R pediatric wrist radiograph | lateral projection | age 11.5 y, boy.
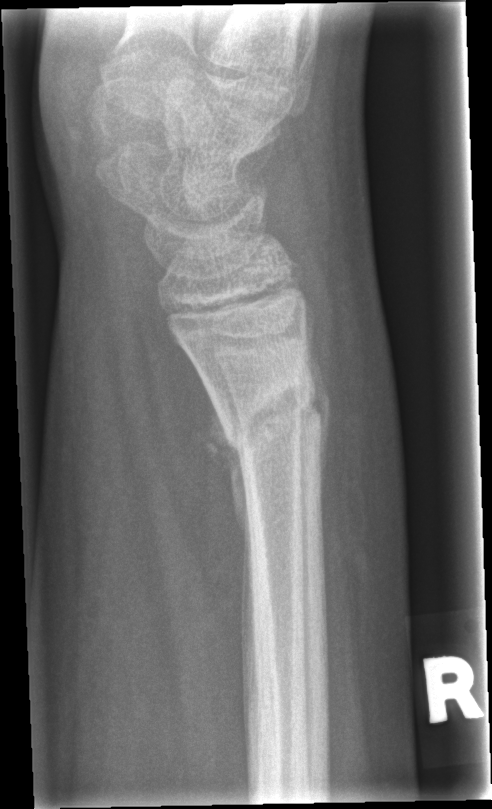
(bounding boxes in image-pixel xyxy)
fracture = (209, 361, 332, 463)
periosteal thickening = (204, 389, 254, 748) (302, 328, 331, 515)